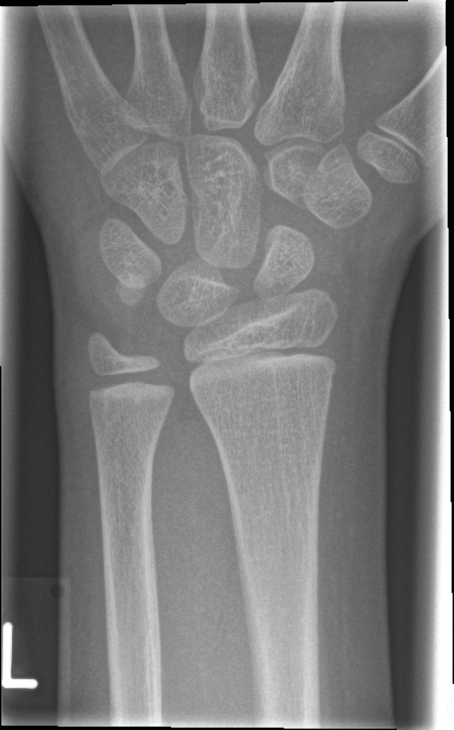
Frontal projection | Lt wrist XR | 9.4-year-old female | 454 by 730 pixels:
Fracture: none labeled